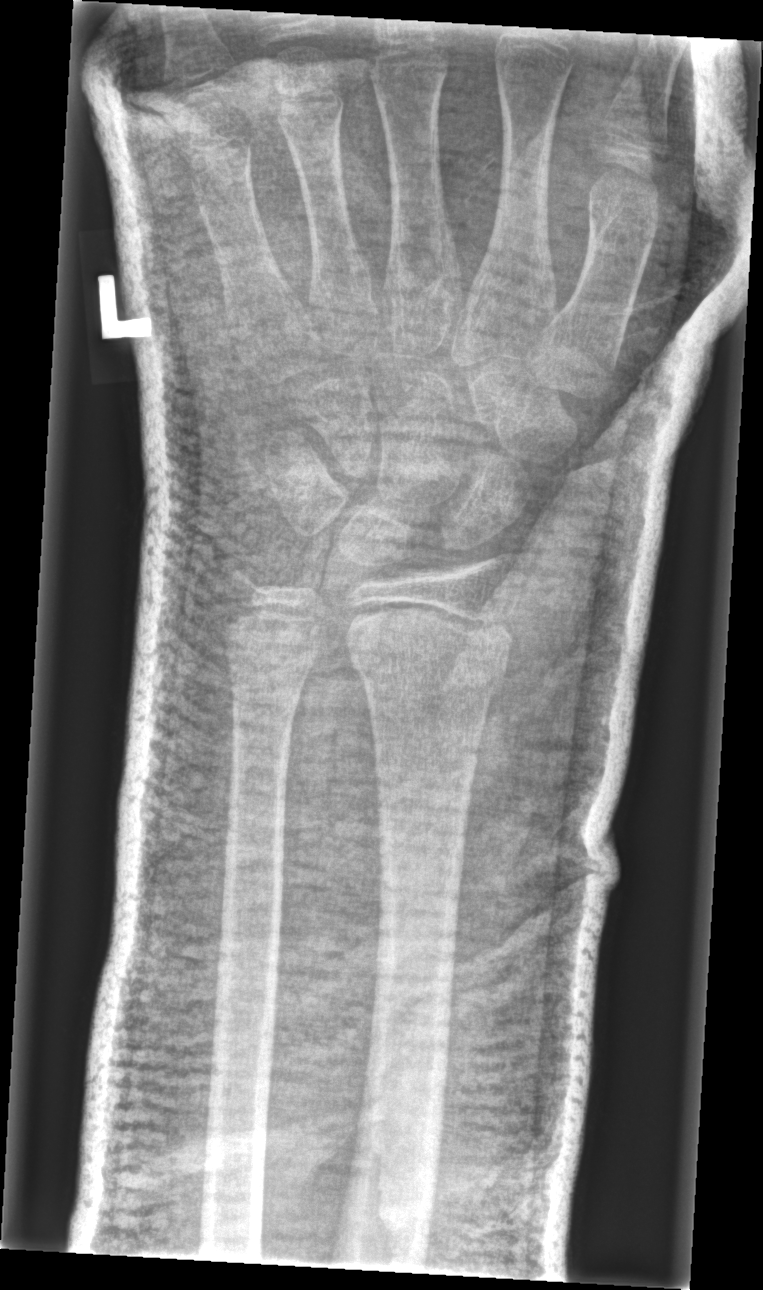 Left wrist plain radiograph of the wrist; posteroanterior; 10.9y M; in cast; 763 by 1290 pixels —
(coordinates are [x1, y1, x2, y2] in image pixels)
Q: What is the AO/OTA classification?
A: Fracture classified AO/OTA 23r-E/2.1; 23u-M/2.1
Q: Is there a fracture?
A: Bone fracture identified at 338,608,513,714